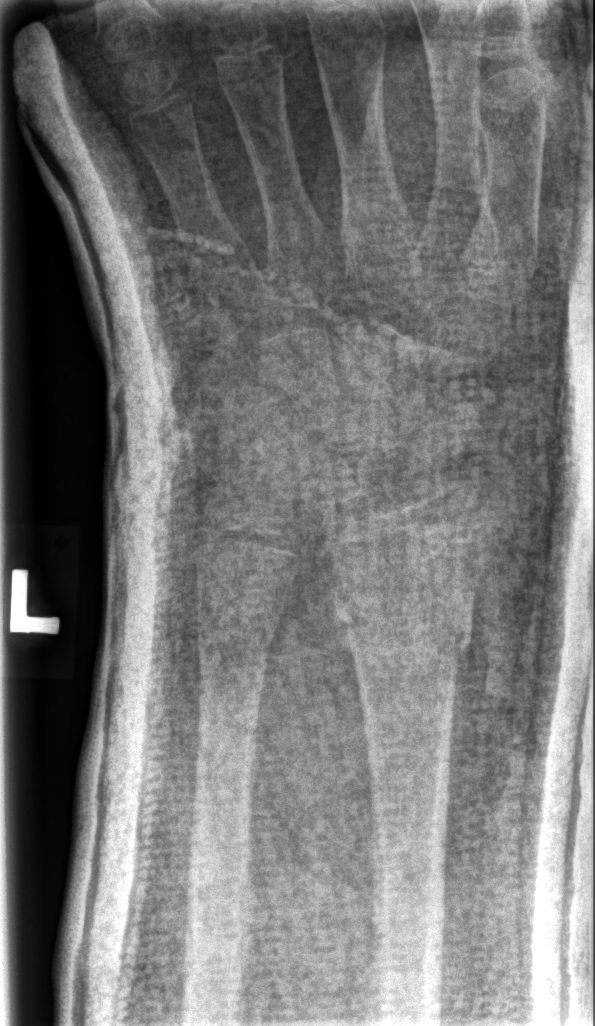

Left plain radiograph of the wrist; PA/AP projection; age 10.1 y, male; cast in situ; 85.7 mm image width
Pixel coordinates, top-left origin, xyxy. Bone fracture — [x1=331, y1=592, x2=481, y2=681].